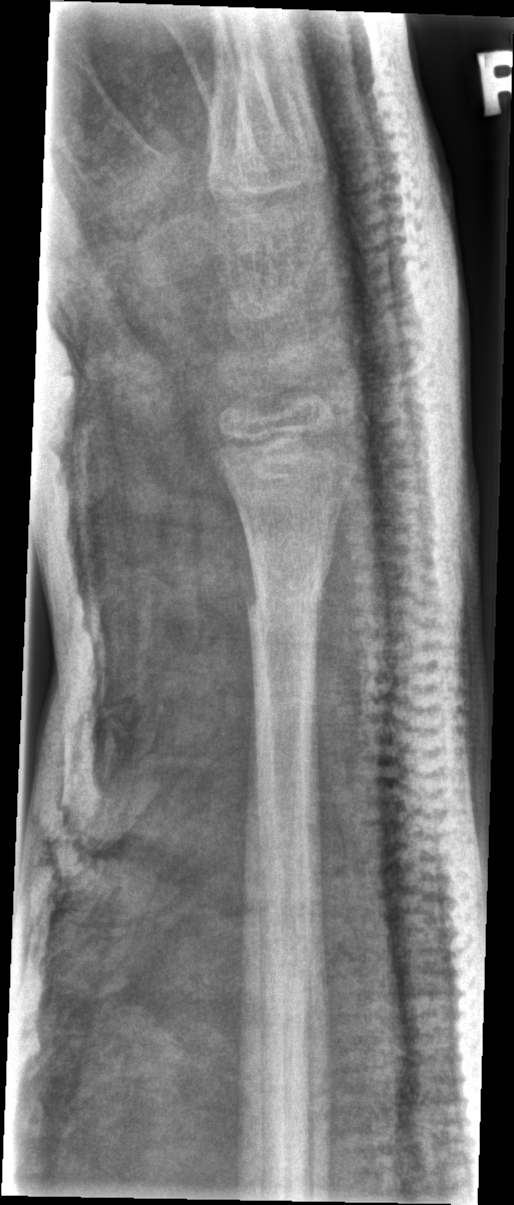 Lateral view; right wrist radiograph; 74.0 mm image width
# pixel coordinates, top-left origin, xyxy
fracture: (239, 568, 333, 650)
ao: 23-M/3.1